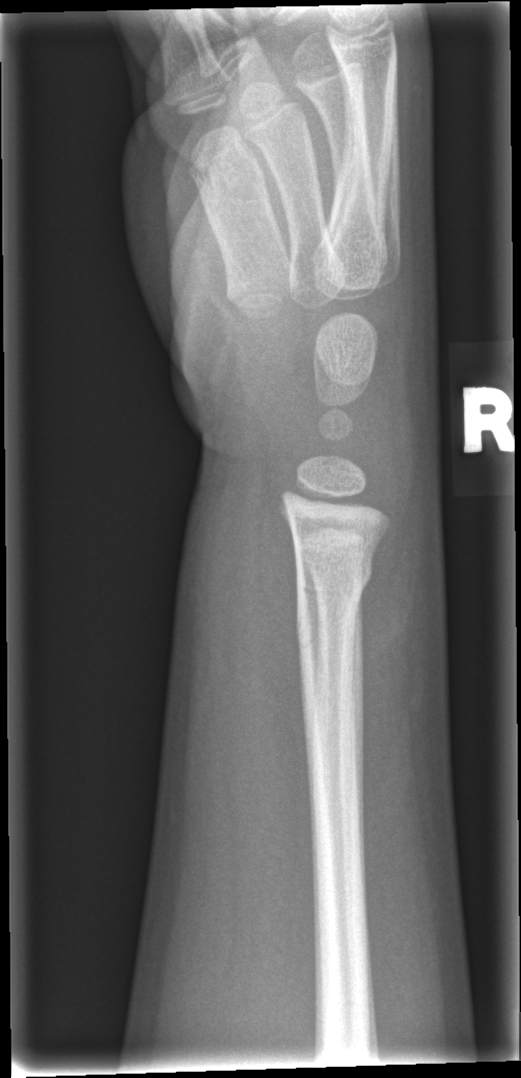 Lateral projection | right wrist X-ray | boy, 5.8 yo | index exam
Fracture — [293, 543, 377, 609]. Positive pronator fat-pad sign identified at [227, 469, 323, 915]. AO code 23r-M/2.1.